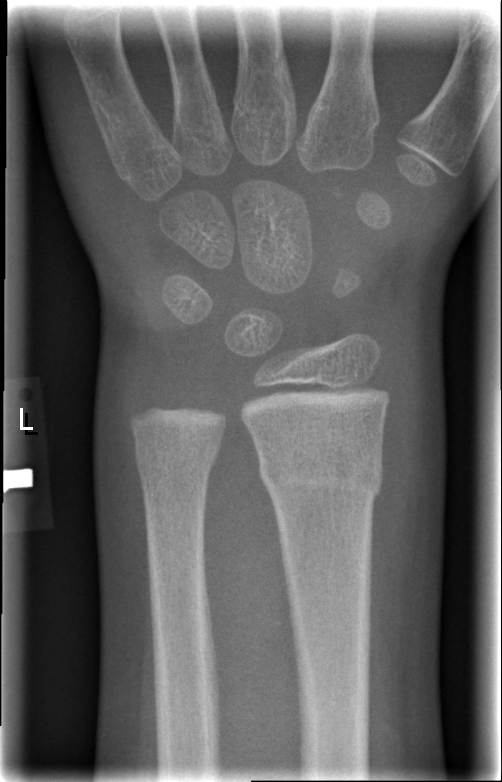
Posteroanterior, left wrist radiograph, 5.2y M, Siemens:
* Fracture identified at 255,441,386,505
  132,438,224,482.
* Fracture classified AO/OTA 23-M/2.1.